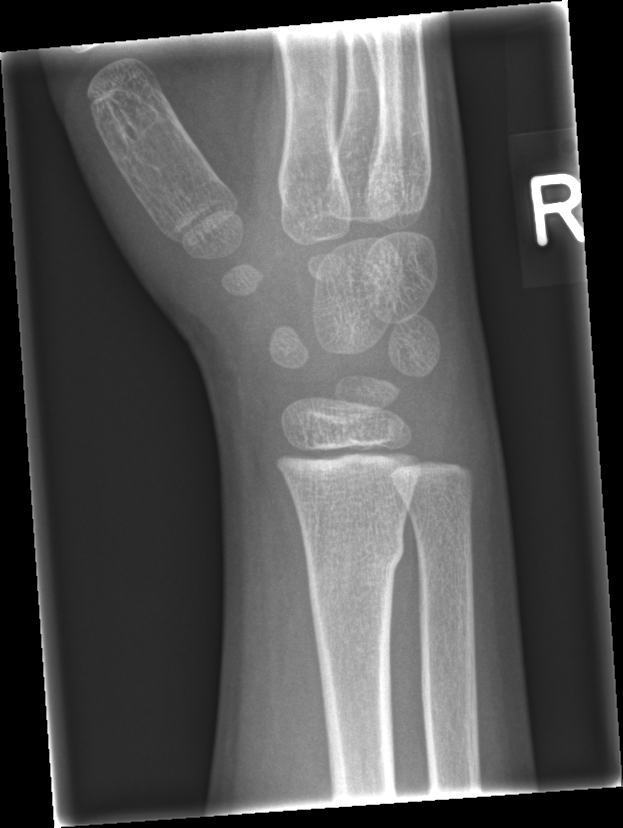 R wrist X-ray | lateral projection | index exam.
Fracture: (297, 522, 406, 584).
AO/OTA classification: 23r-M/2.1.